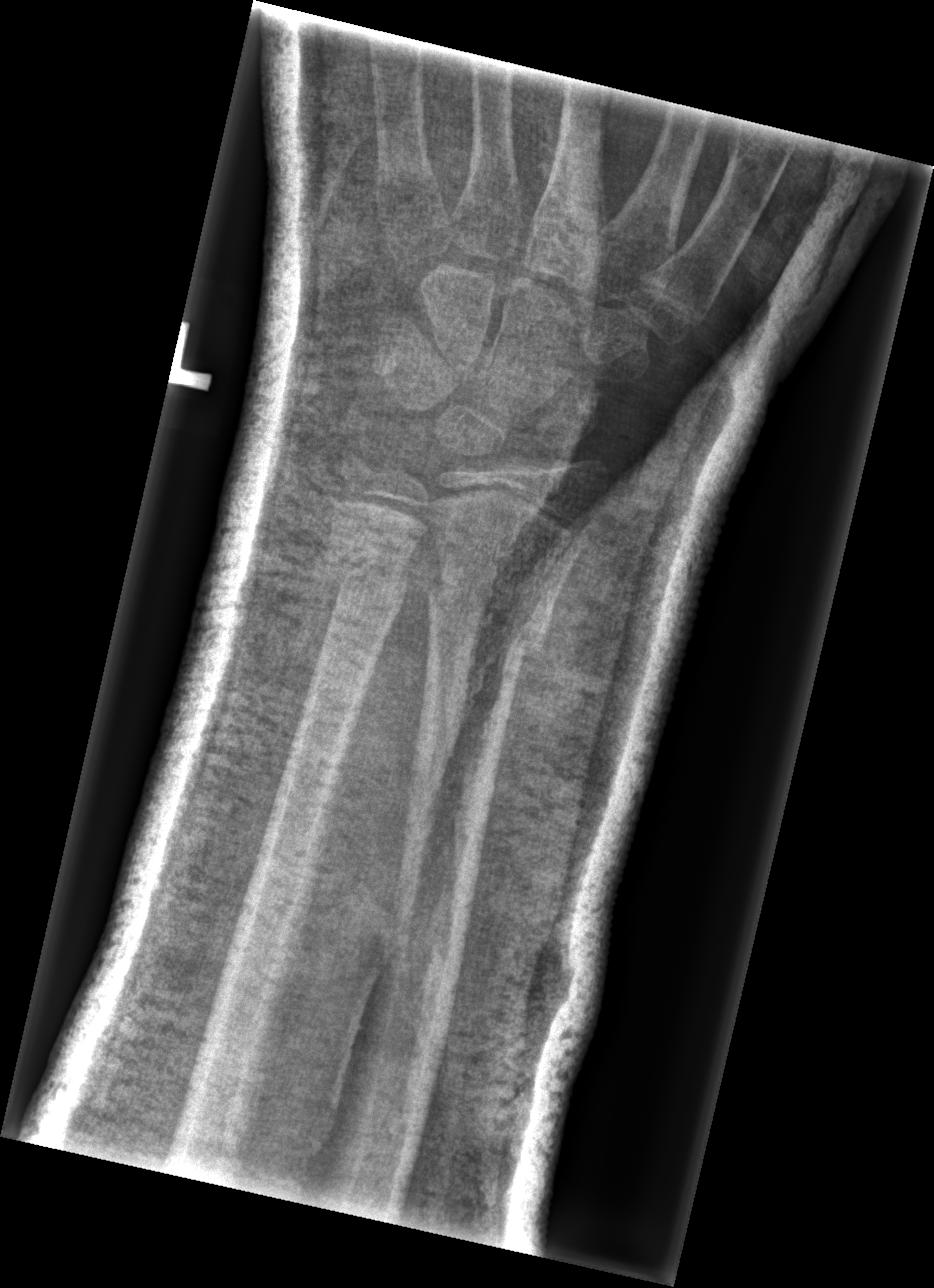
Posteroanterior; Lt pediatric wrist radiograph; age 11.6 y, boy; in cast:
  # coordinates are [x1, y1, x2, y2] in image pixels
  fracture: (421, 554, 558, 681); (319, 526, 422, 608)